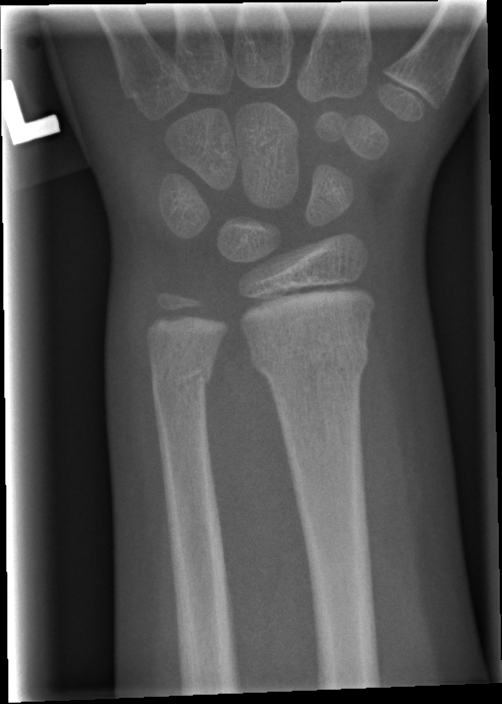
L wrist radiograph, PA, age 5.9 y, female, index exam, Siemens
{
  "fracture": "2 @ bbox(247, 334, 370, 389); bbox(148, 360, 216, 406)"
}